Lat projection | L plain radiograph of the wrist | pediatric patient (male, age 11.5) | initial study —
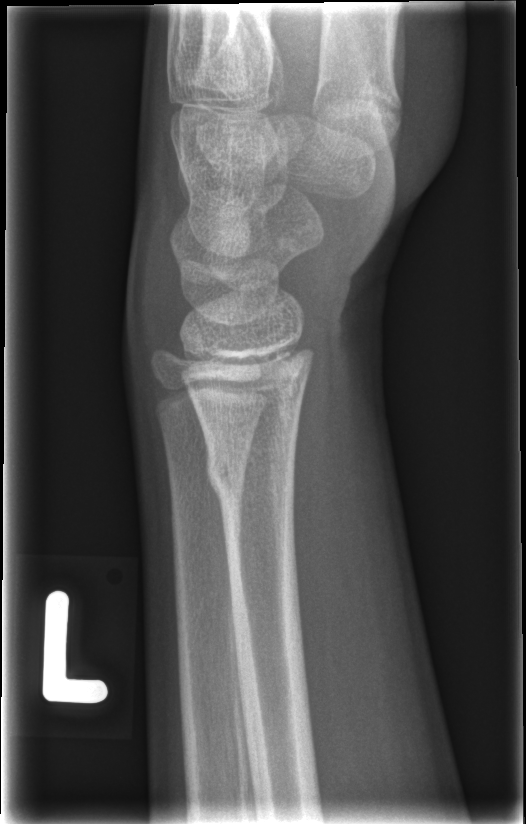
AO code: 23r-M/2.1
Bone fracture: [x1=202, y1=432, x2=299, y2=518]